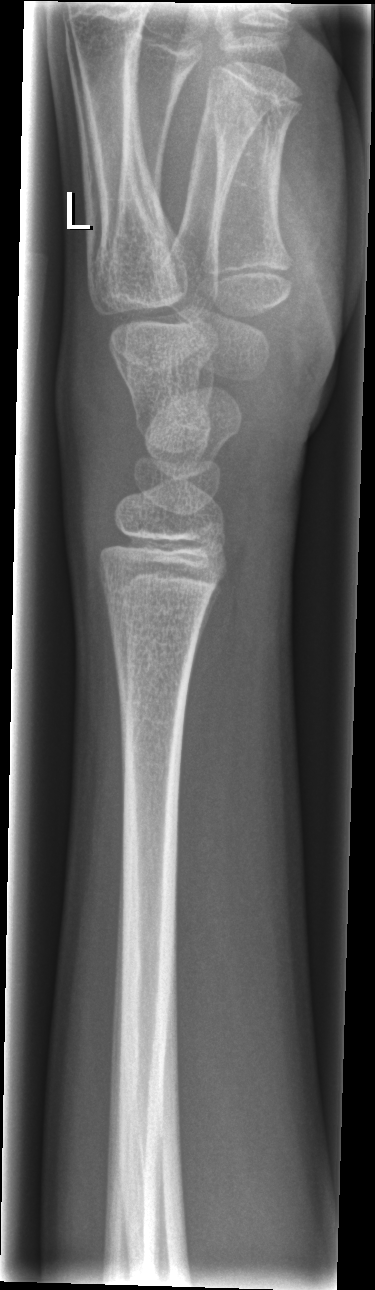 Left wrist XR; lateral projection; pediatric patient (boy, age 10.9); initial study:
{
  "fracture": "none labeled"
}